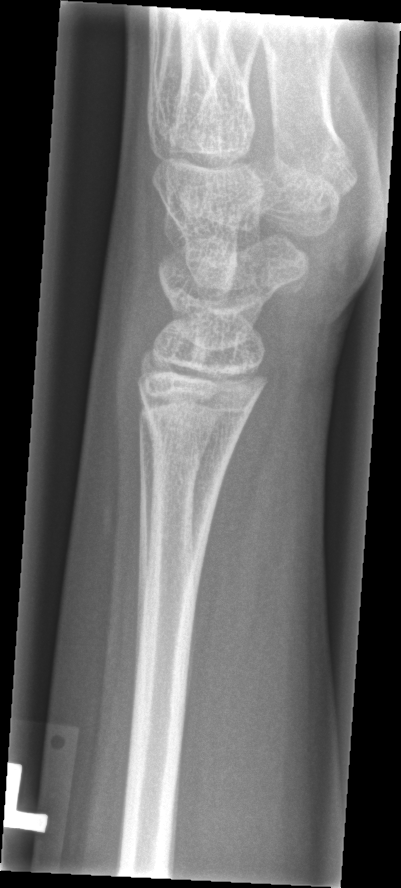 Left wrist XR; lateral; age 10.4 y, girl; image width 57.7 mm.
FINDINGS: One bone fracture at [141, 403, 244, 472].